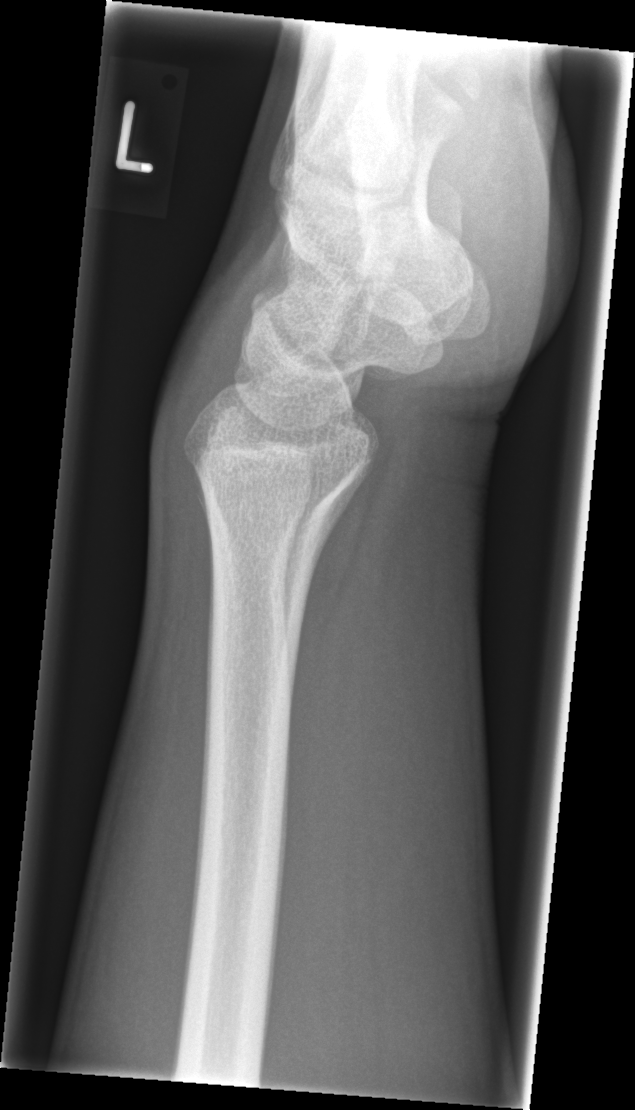
L wrist XR; lat projection; male, 17.3 yo
FINDINGS: Fx: none.